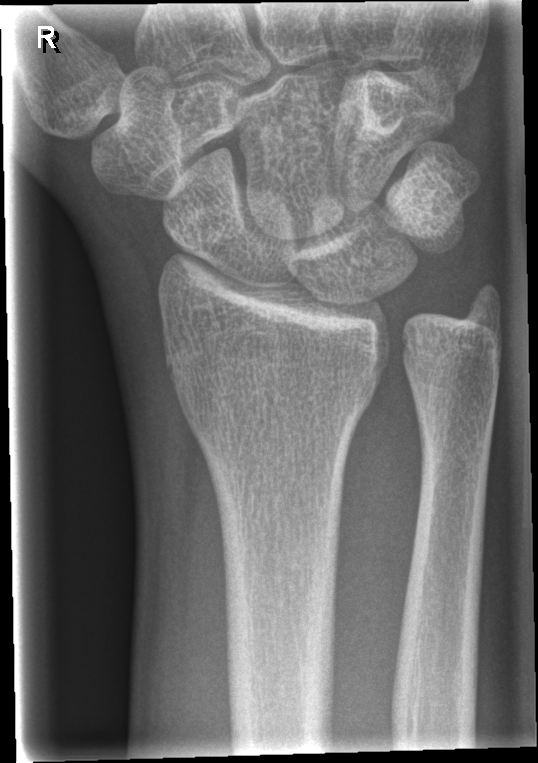 Rt wrist XR, PA/AP view, 17.1-year-old boy, detector: Siemens —
No fracture annotation.